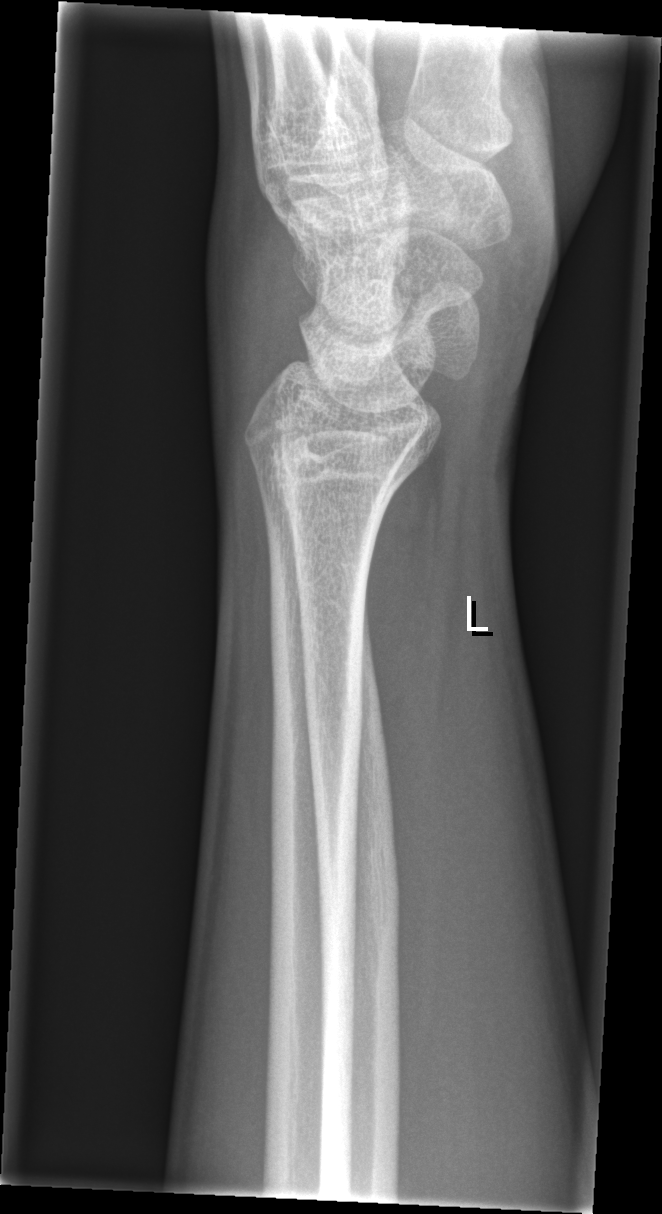 Lat view · Lt pediatric wrist radiograph · acquired on Siemens —
Q: Any fracture seen?
A: No fracture annotation
Q: Is there soft-tissue abnormality?
A: Soft tissue abnormality: 202,184,304,420